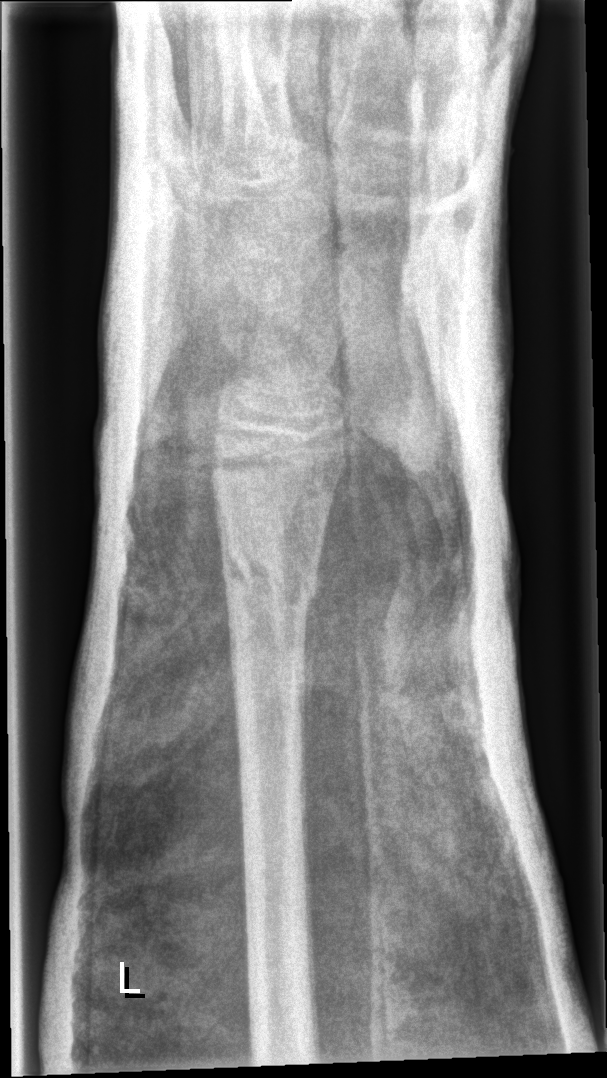

Lat projection; left wrist X-ray; age 9.8 y, girl:
Boxes as x1,y1,x2,y2 (top-left / bottom-right, pixel units). Fracture: [220, 543, 325, 618].